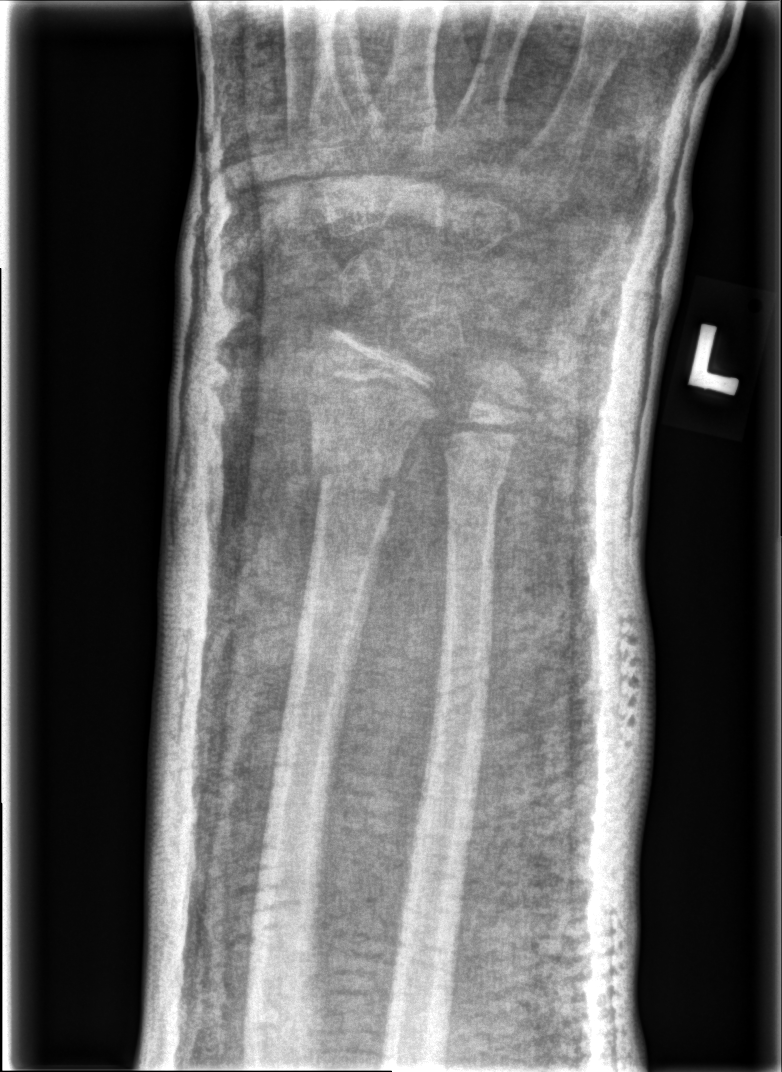 Left wrist plain film · PA view · follow-up study · imaged through cast · image 112.6 mm wide —
Fracture: (306, 438, 409, 510), (443, 458, 512, 515). AO/OTA classification: 23r-M/3.1; 23u-M/2.1.